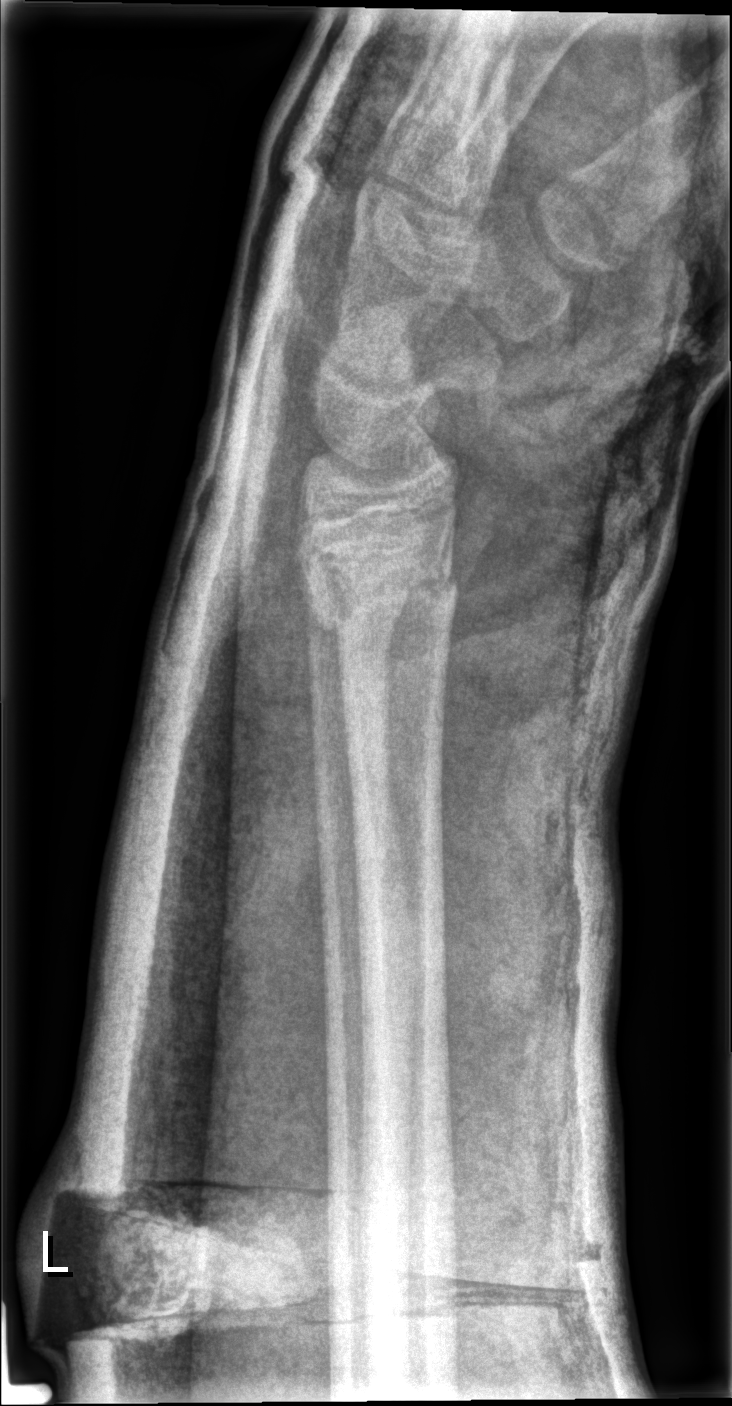 Left wrist radiograph · lat · 17y M · subsequent exam · in cast · 732 x 1406 px:
(pixel coordinates, top-left origin, xyxy)
AO classification: 23r-M/3.1; 23u-E/7
Fracture: 305,557,462,639